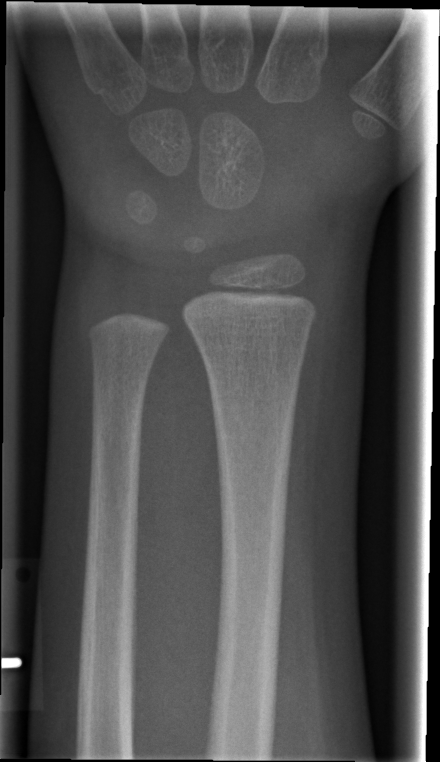
L wrist plain film; frontal projection; 4.9y M; 440 by 762 pixels
Bone fracture = present but not clearly seen in this view
AO classification = 23r-M/2.1